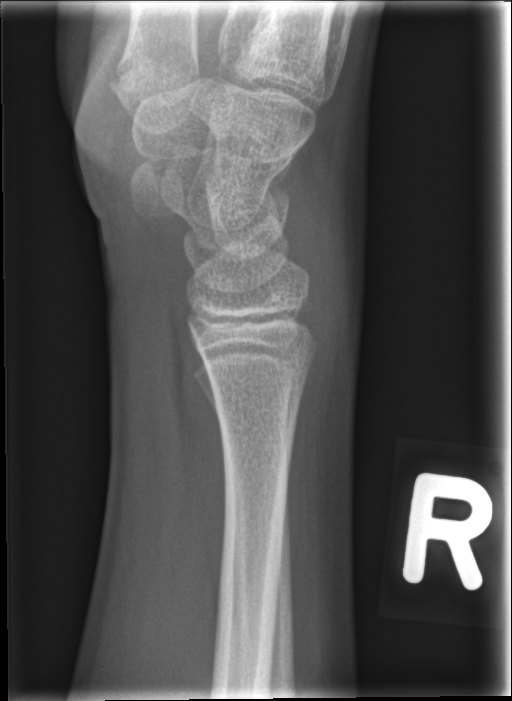 Lateral view · right wrist plain radiograph of the wrist · 9.1-year-old girl · presentation radiograph · 512 by 701 pixels —
No fracture labeled.